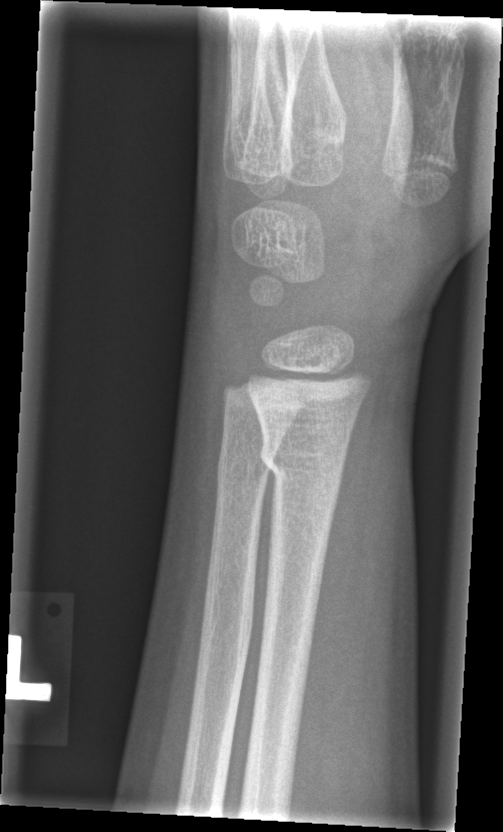 Lateral, left wrist X-ray, male, 5.6 yo, Siemens —
Bone fracture identified at [255, 428, 352, 488], [211, 443, 272, 494].